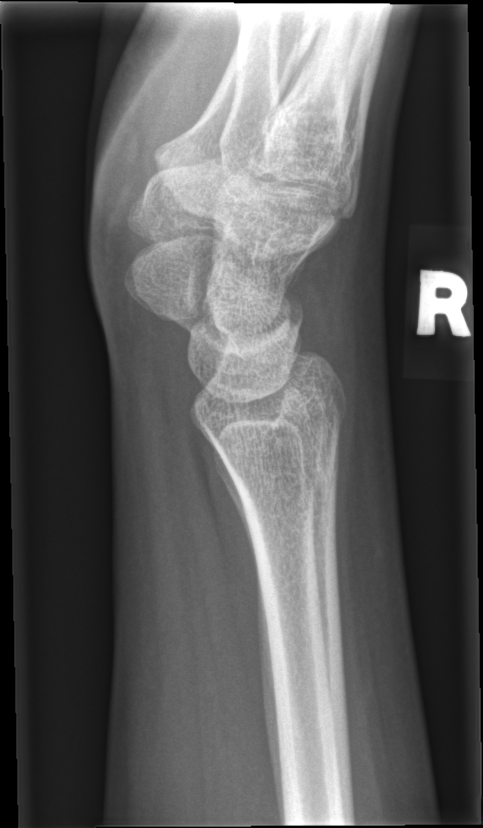
Rt wrist X-ray | lat projection | presentation radiograph:
Q: Any fracture seen?
A: Fx: none